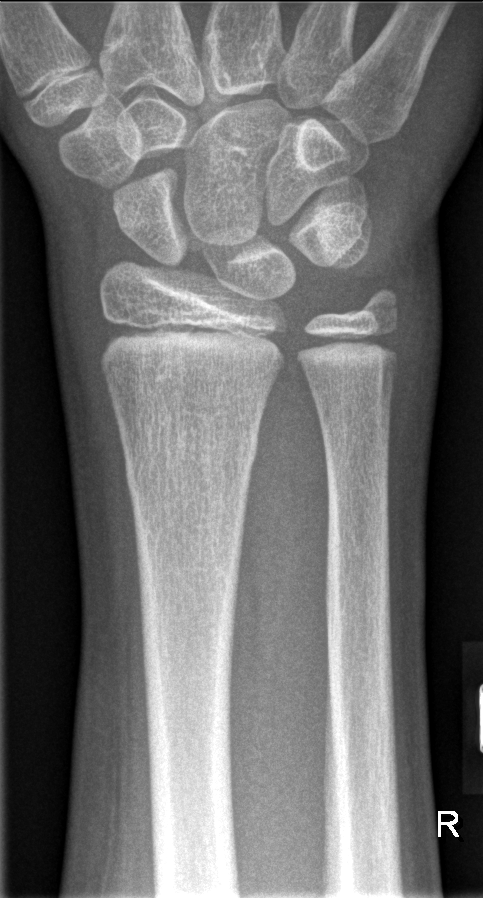 Right wrist plain film; frontal view; pediatric patient (female, age 9.8) —
Two Fx at [119, 424, 262, 494], [348, 283, 405, 326].